R wrist plain film · lateral · boy, 11.8 yo —
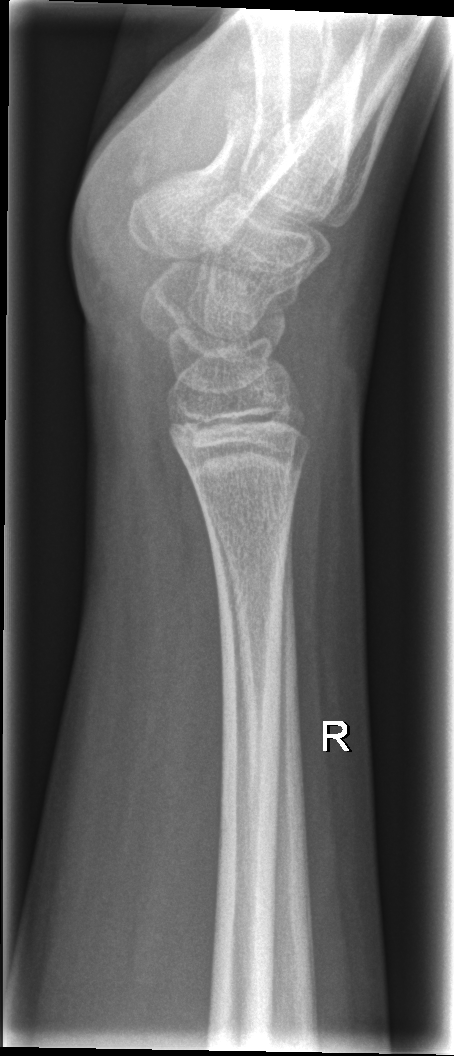 No fracture bounding box.